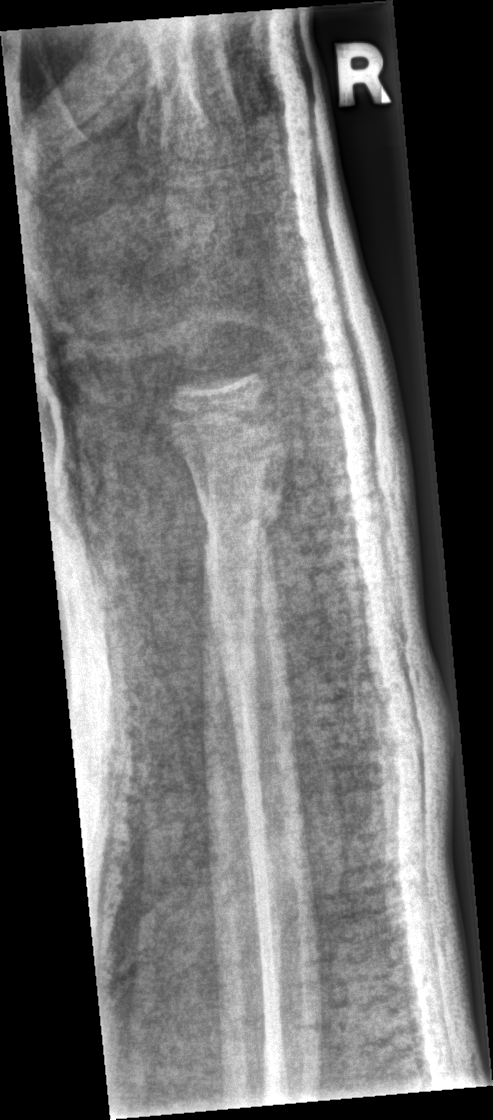
Lat view; Rt wrist plain film; imaged through cast; 71.0 mm image width; 493 by 1120 pixels —
FINDINGS — One bone fracture at [x1=196, y1=500, x2=281, y2=560].